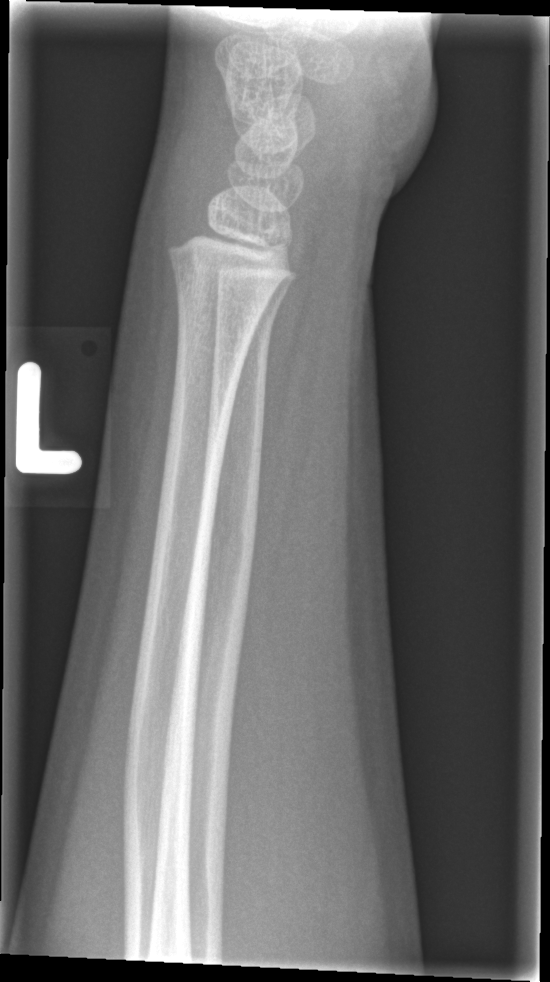
Left wrist pediatric wrist radiograph, lateral projection, pediatric patient (girl, age 7.6), 550x982 —
Fx: none.